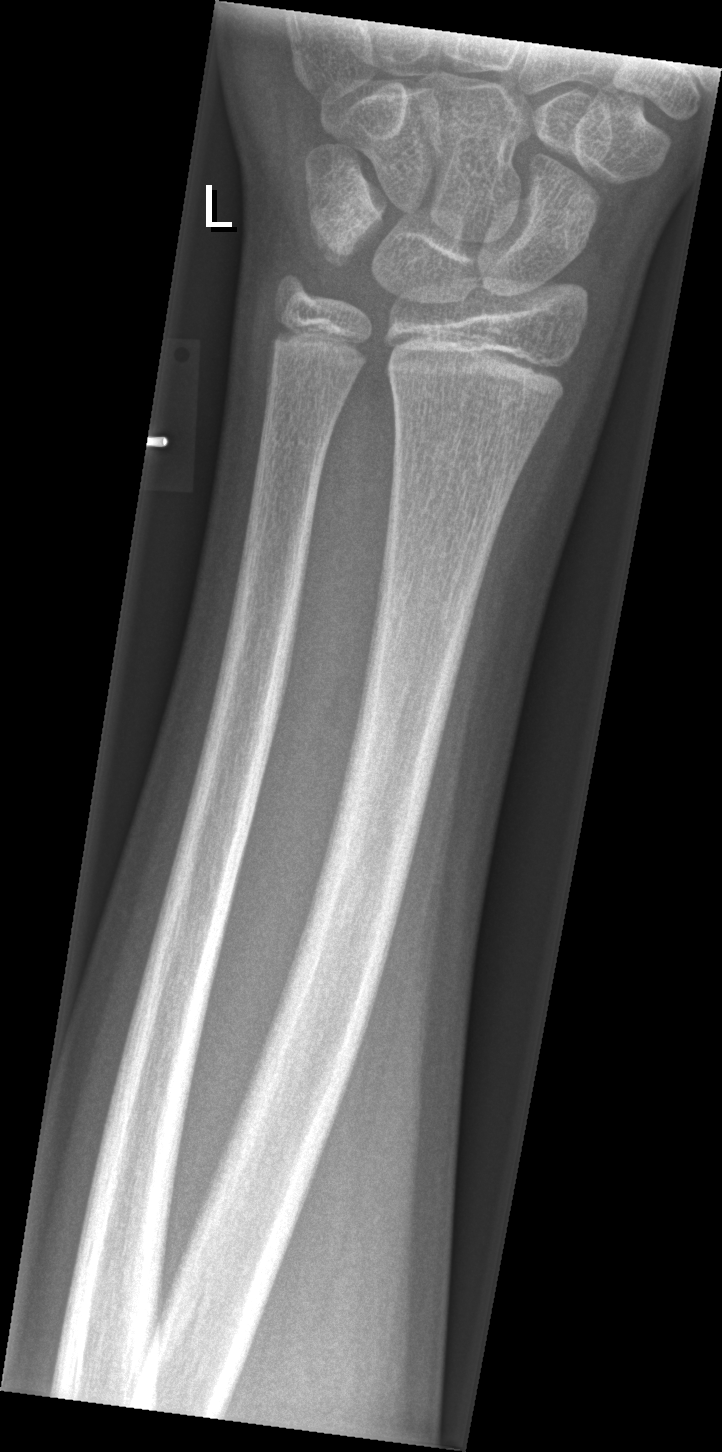
Posteroanterior projection · left pediatric wrist radiograph · detector: Siemens:
* No fracture labeled.